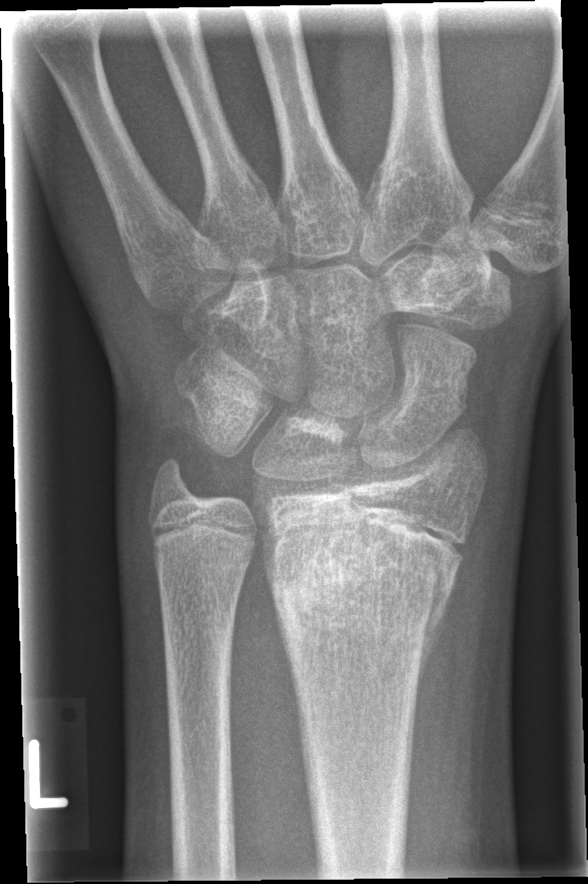 PA view · left pediatric wrist radiograph · subsequent exam · detector: Siemens · 588x884 —
osteopenia: present
ao: 23r-M/3.1
fracture: 1 @ [x1=261, y1=493, x2=465, y2=657]
periostealreaction: 1 @ [x1=413, y1=567, x2=459, y2=710]